Lateral view · R wrist X-ray · image size 529x962:

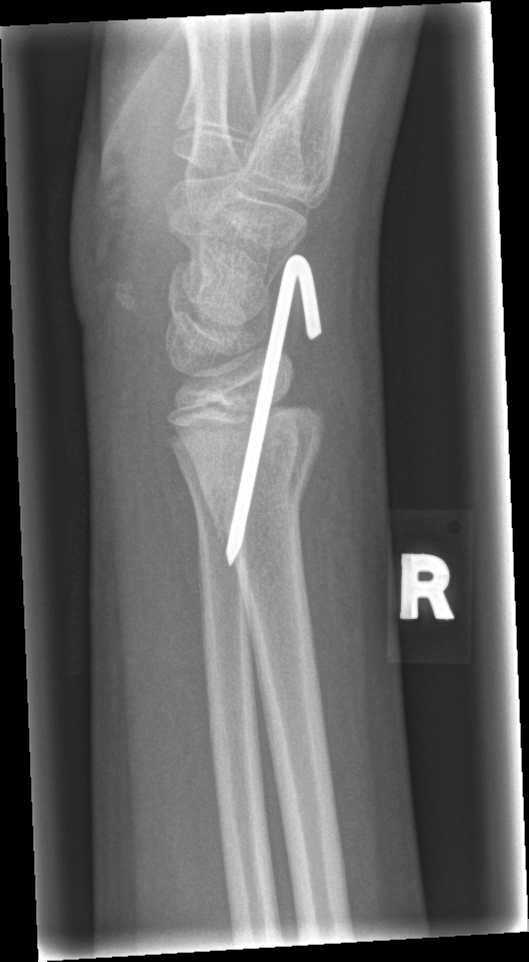

(bounding boxes in image-pixel xyxy)
bone fracture = bbox(196, 445, 316, 555)
hardware = bbox(223, 254, 322, 569)